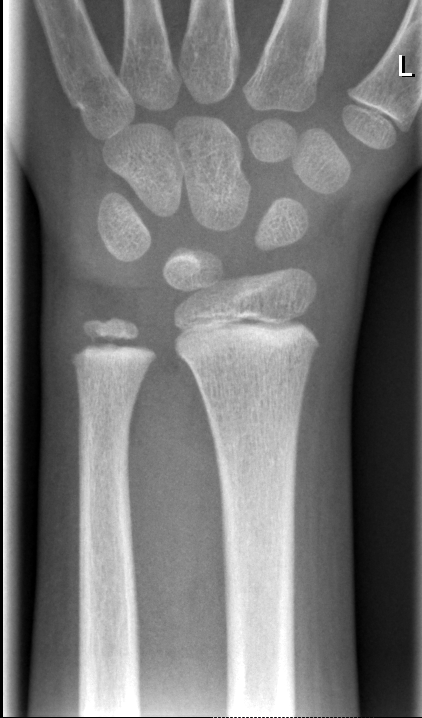 Left wrist plain film, posteroanterior view.
* No fracture labeled.